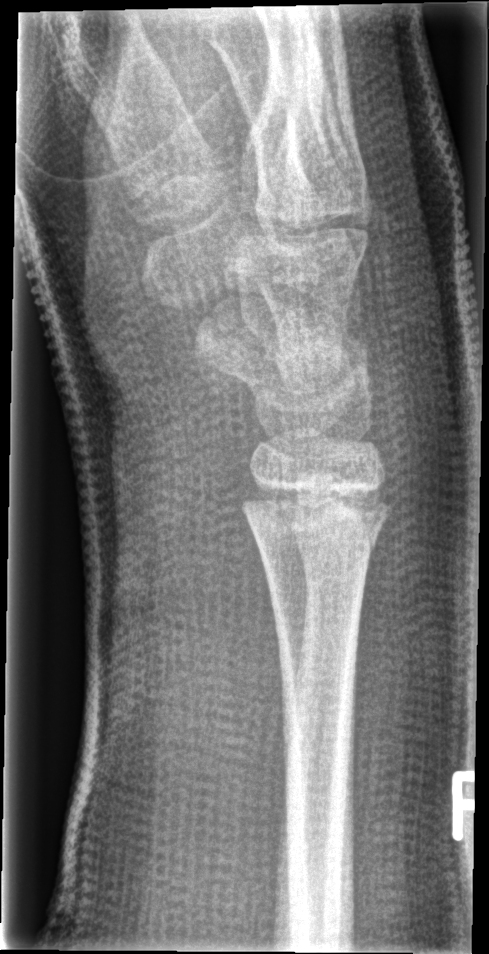
Lat; right wrist pediatric wrist radiograph; subsequent exam; in cast; image width 70.4 mm.
fracture = 1 @ (238, 478, 395, 555)